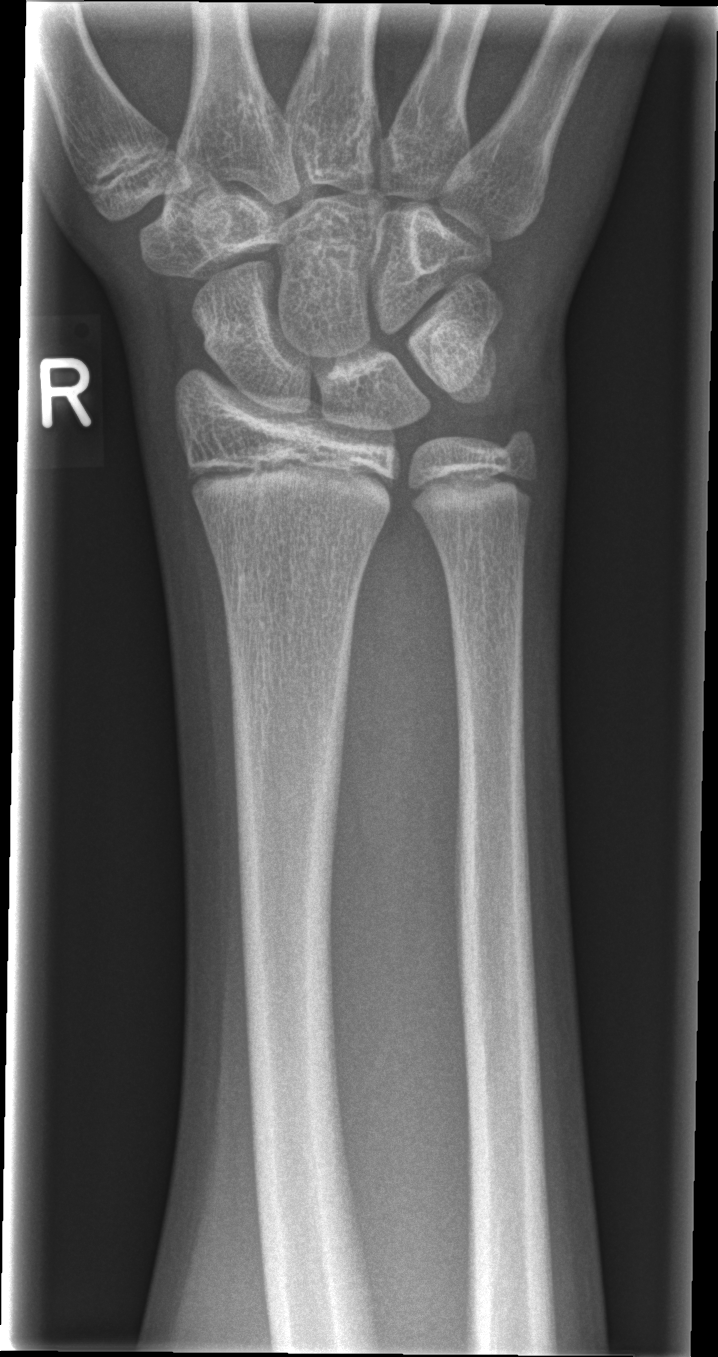

Frontal projection · right wrist radiograph · equivocal findings · image size 718x1357 —
Q: Locate any fractures.
A: Fracture present but not clearly seen in this view
Q: What is the AO/OTA classification?
A: AO/OTA classification: 23r-M/2.1